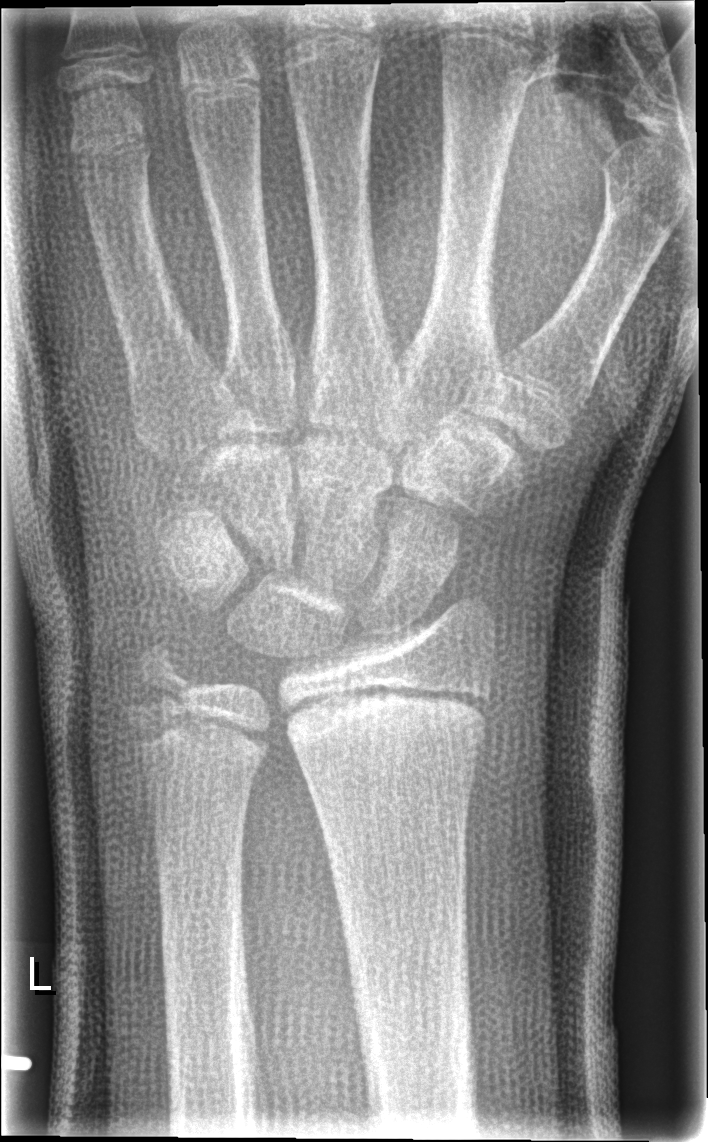 PA/AP projection | L pediatric wrist radiograph | in cast | detector: Siemens | 102.0 mm image width:
fracture: 1 @ (left=120, top=641, right=199, bottom=717)
AO classification: 23r-M/3.1; 23u-E/7